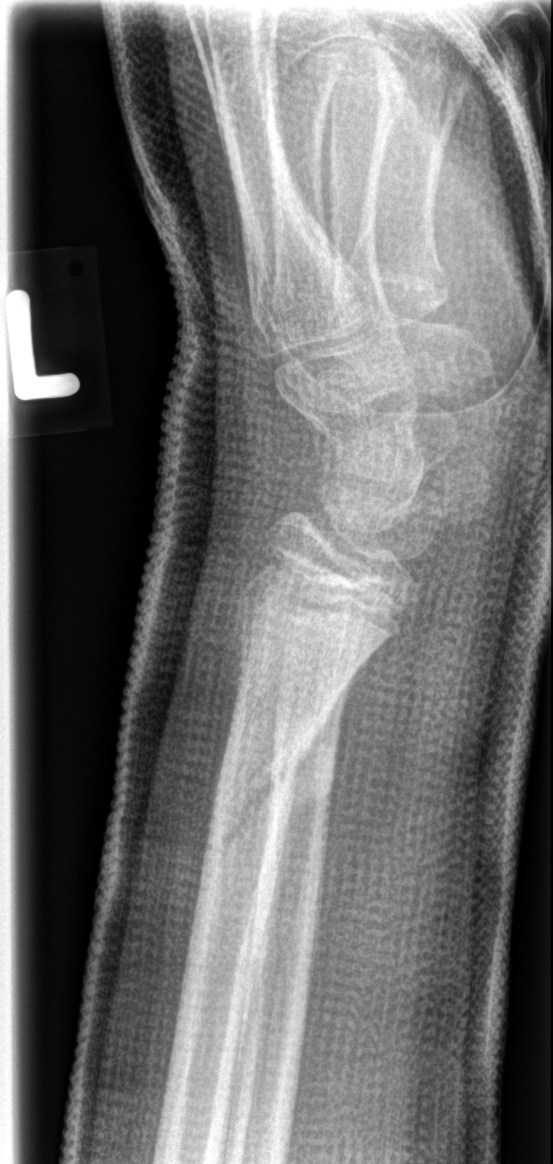

Left wrist plain film; 15.7-year-old male; cast in situ; 553x1164.
Fx = 1 @ [x1=200, y1=713, x2=330, y2=858]